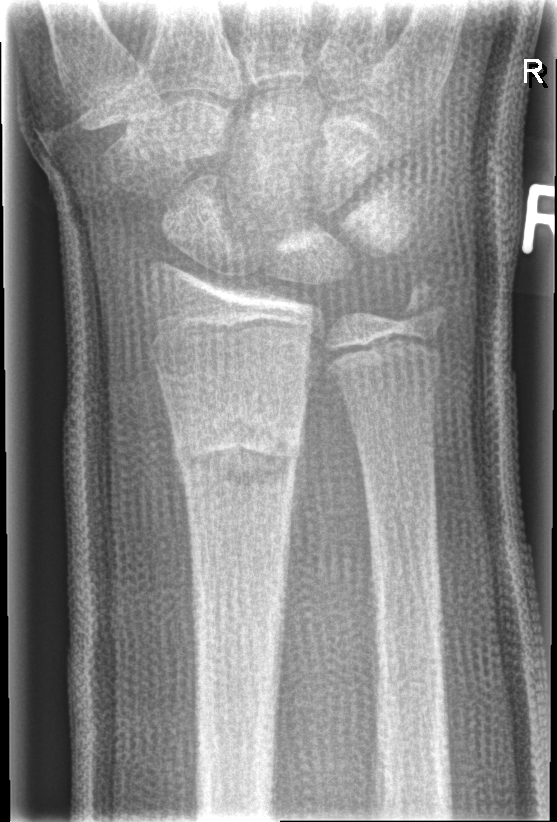

R pediatric wrist radiograph | PA/AP | image 80.2 mm wide.
FINDINGS — AO code 23r-M/3.1; 23u-E/7. Fractures — 171,424,306,487 | 403,278,448,329.